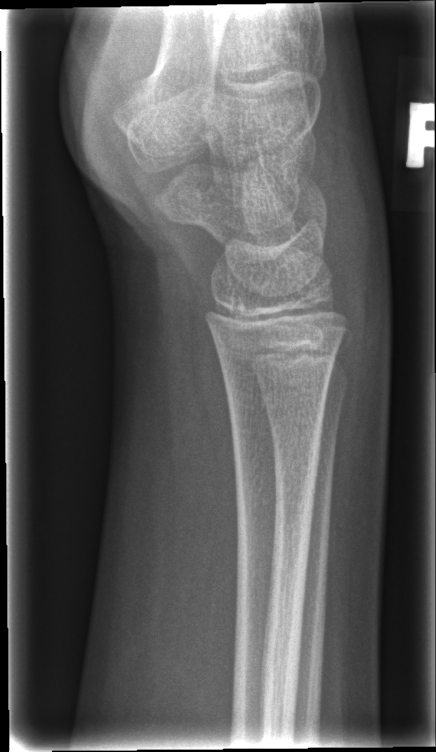 Right wrist radiograph · lateral · 10.6y M · detector: Siemens
• Fx: none.